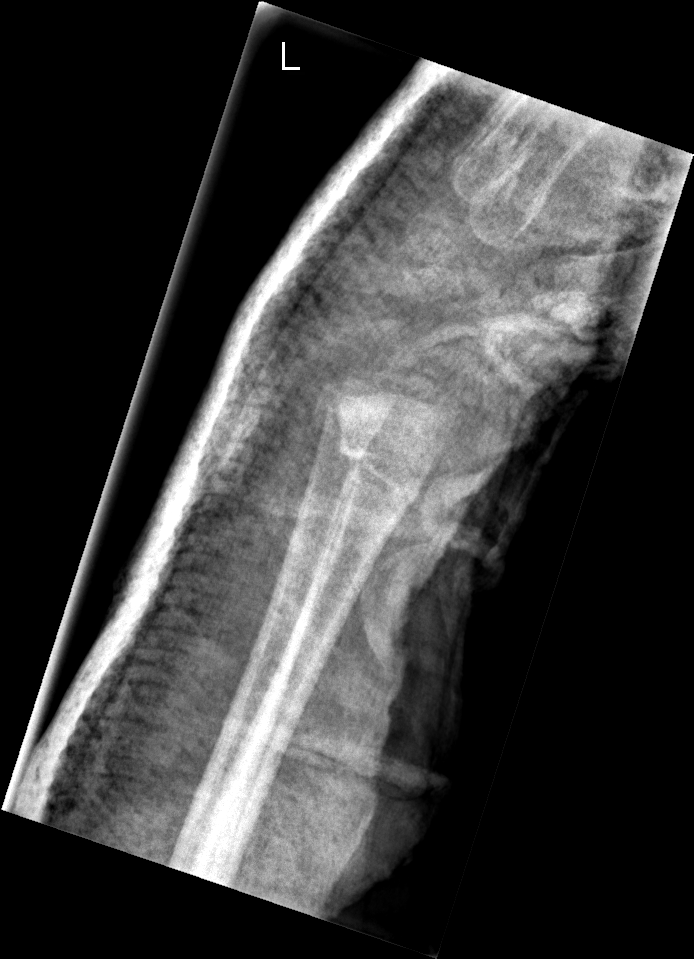 Lat projection · left wrist X-ray · follow-up · in cast · acquired on Siemens
Bounding boxes in image-pixel xyxy.
Fx: <334,433>-<426,517> <307,392>-<384,437>.
AO code 23r-M/3.1; 23u-M/2.1.